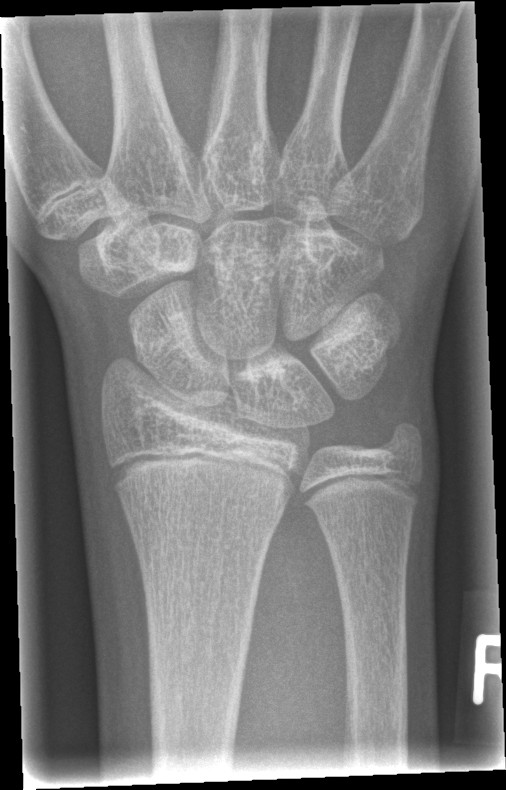

AP view, right wrist pediatric wrist radiograph, 12.2-year-old girl —
Findings: No fracture labeled.